R wrist plain film; posteroanterior; initial study. 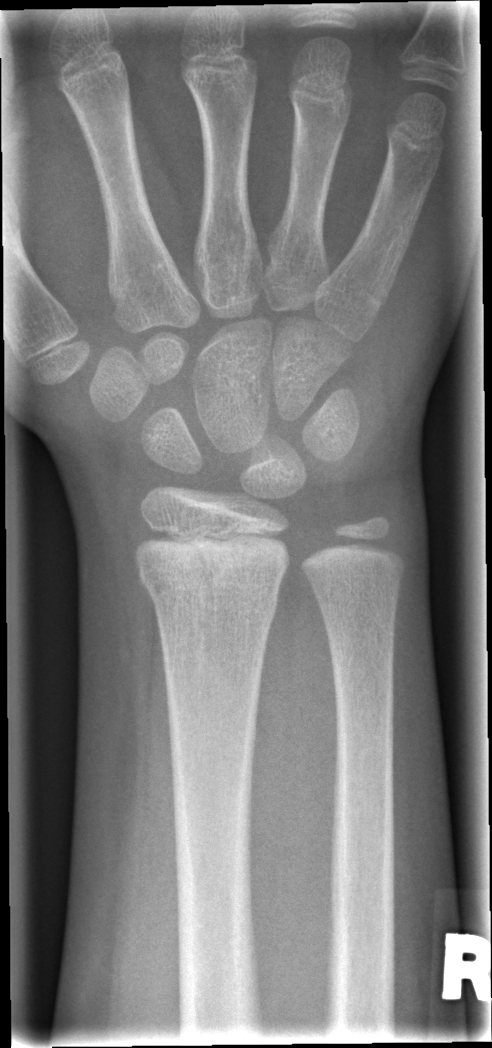 Bone fracture: (left=136, top=563, right=284, bottom=633)
AO code: 23r-M/2.1